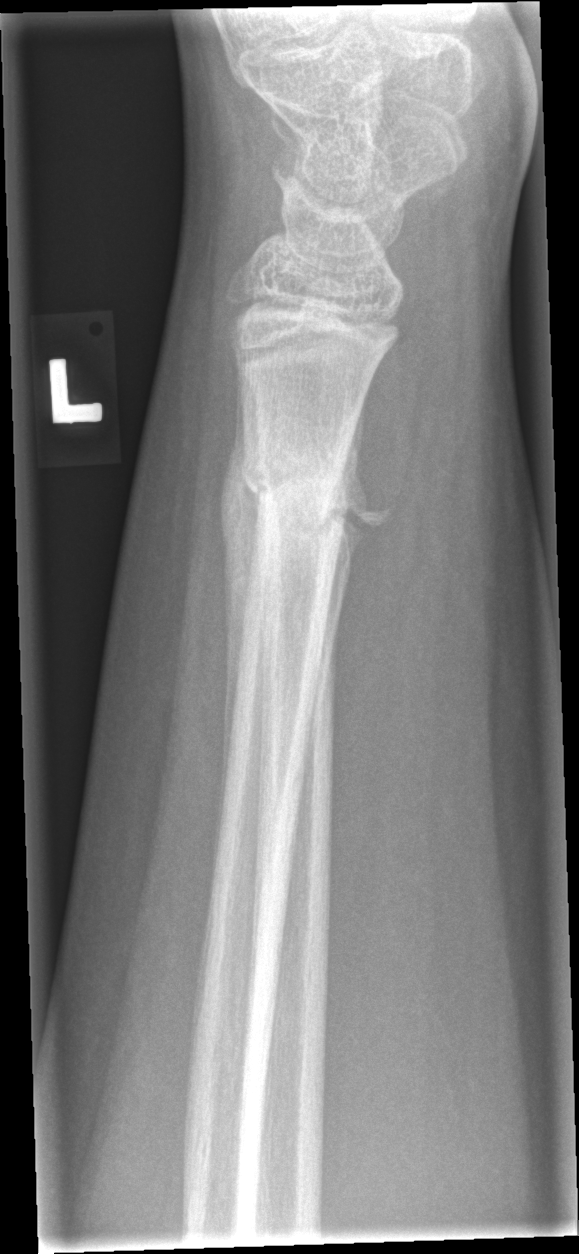 Lat projection; Lt plain radiograph of the wrist; image width 83.4 mm —
- Periosteal new bone — [215, 359, 264, 870], [300, 519, 355, 783], [342, 388, 366, 505].
- Fracture — [239, 444, 353, 545].
- Fracture classified AO/OTA 23-M/3.1.
- Decreased bone density (osteopenia).